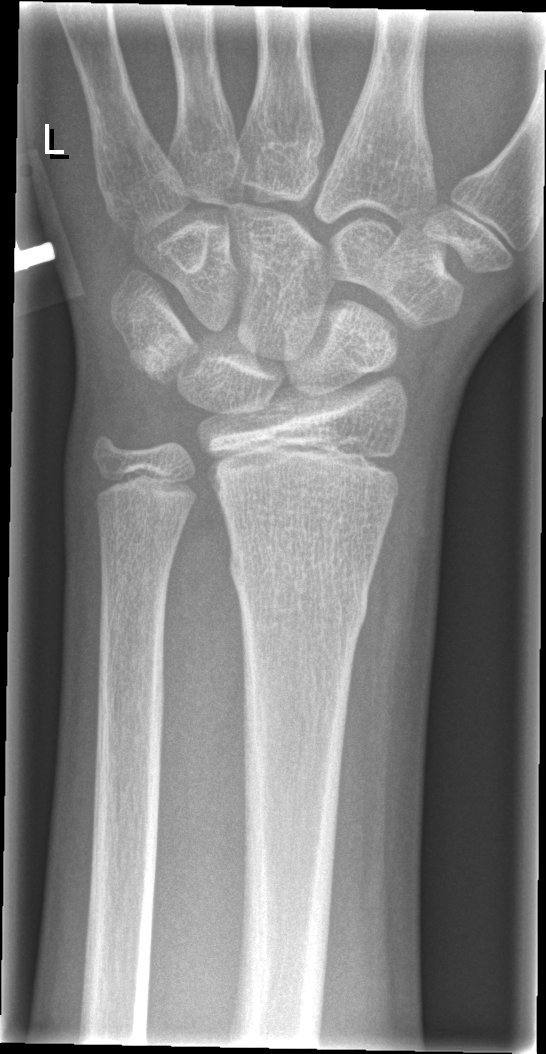 Left wrist X-ray | PA projection | image size 546x1054:
* AO/OTA classification: 23r-M/2.1.
* One bone fracture at 225,536,374,639.